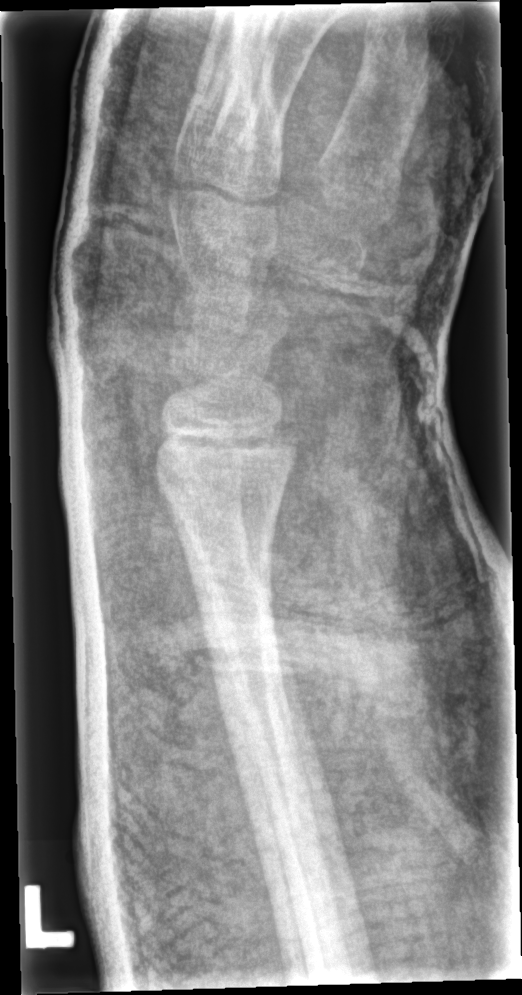 Left wrist radiograph, lat projection, 13y M, follow-up study —
  ao: 23r-E/2.1
  fracture: present but not clearly seen in this view